L wrist plain film; lateral view; detector: Siemens —
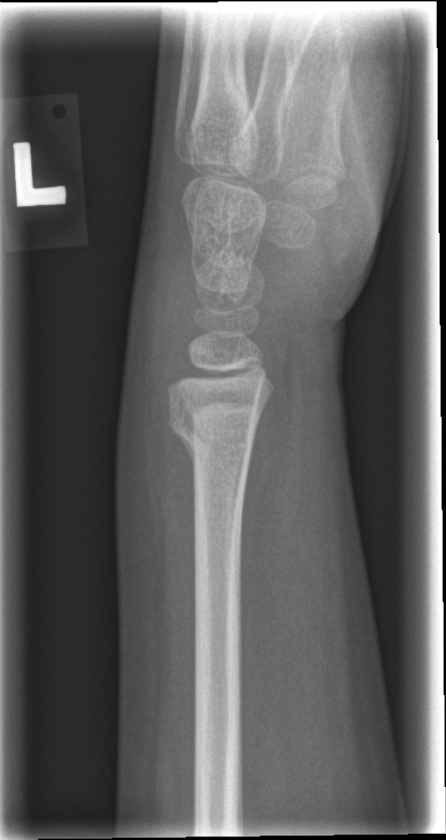
Pixel coordinates, top-left origin, xyxy.
Fracture classified AO/OTA 23r-M/2.1.
One fracture at (166, 401, 261, 462).
Soft tissue abnormality: (121, 238, 200, 537).